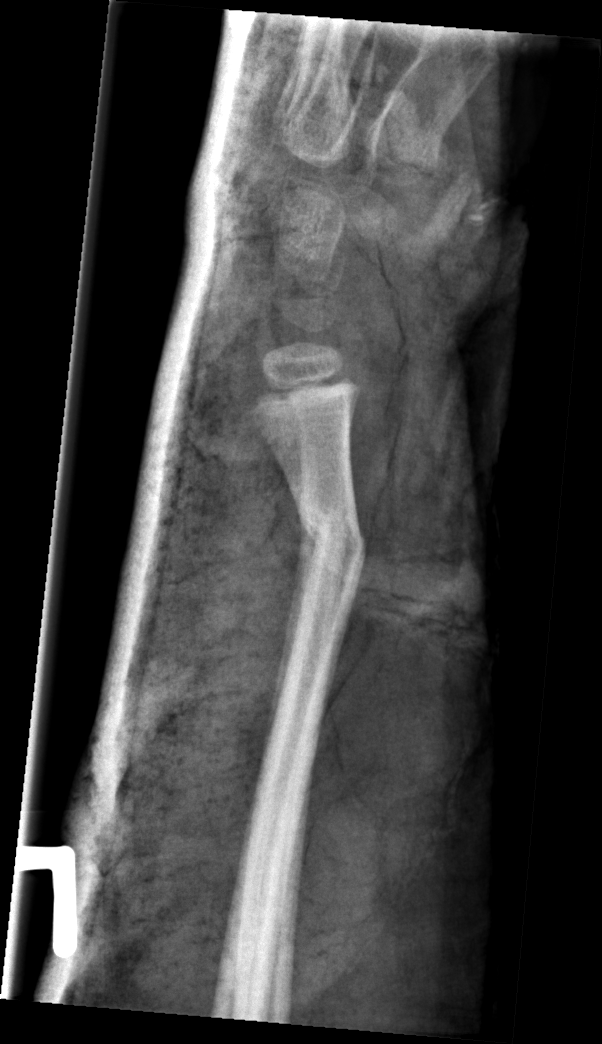 Lt plain radiograph of the wrist | lateral | follow-up | cast present | 602 by 1044 pixels:
• Boxes as x1,y1,x2,y2 (top-left / bottom-right, pixel units).
• Fracture classified AO/OTA 23r-M/3.1; 23u-M/2.1.
• Fx identified at (left=296, top=514, right=371, bottom=576).